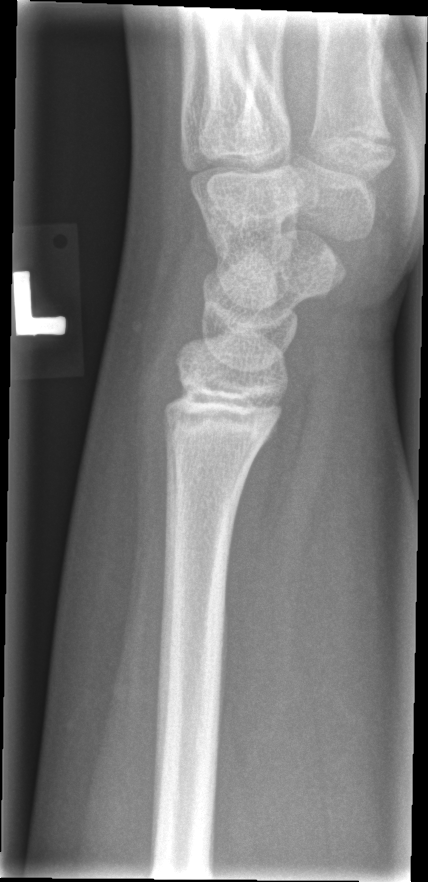

Left wrist radiograph; lat projection —
FINDINGS — Fx: none.